Lt wrist X-ray | lateral | pediatric patient (girl, age 7.9) | detector: Siemens:
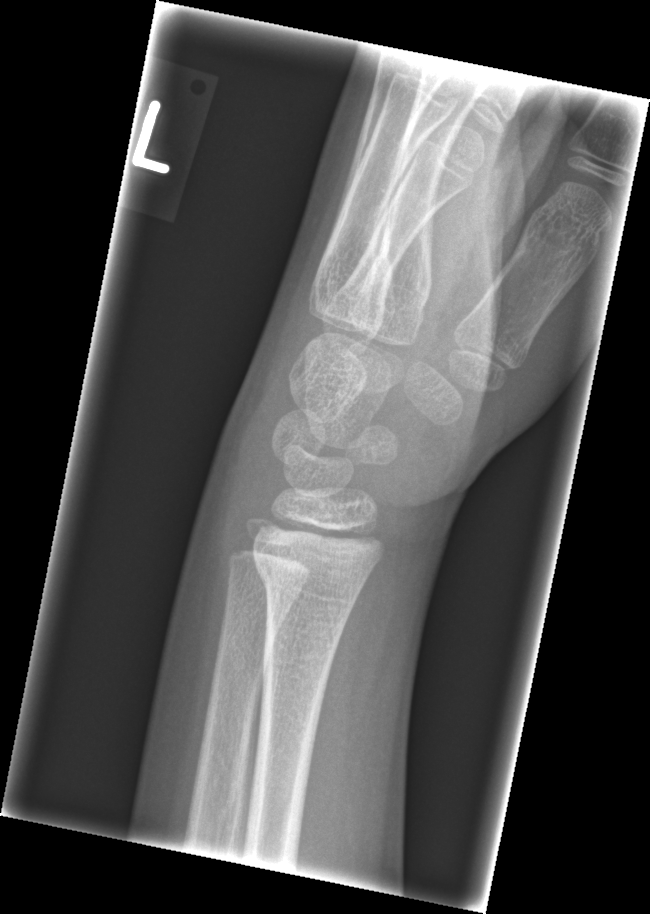
AO code = 23r-M/2.1
Bone fracture = 1 @ 246 540 367 619